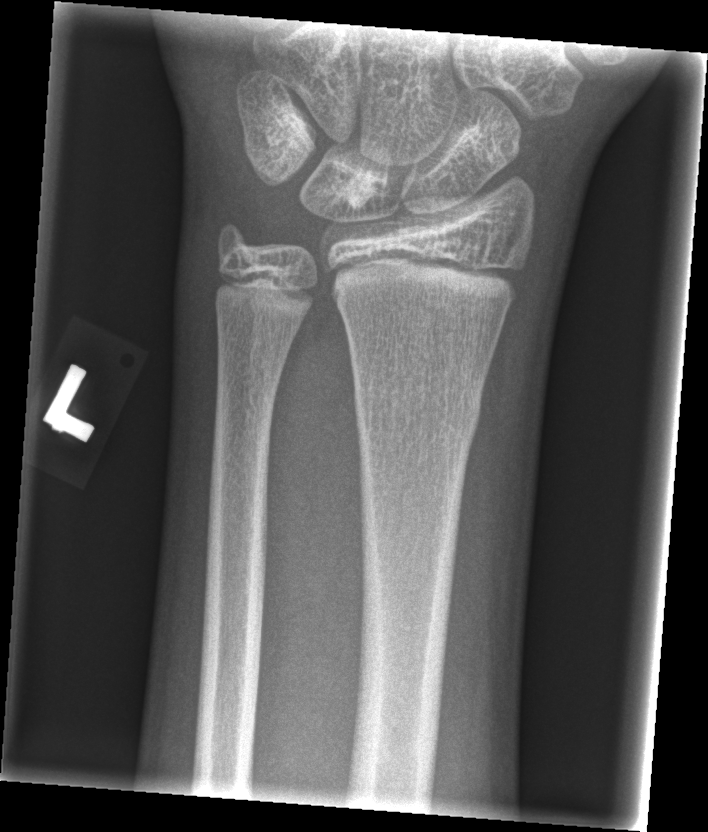 Left wrist pediatric wrist radiograph; PA; 13.6-year-old boy.
Pixel coordinates, top-left origin, xyxy.
AO code 23r-M/2.1.
Fx: (350, 368, 486, 445).